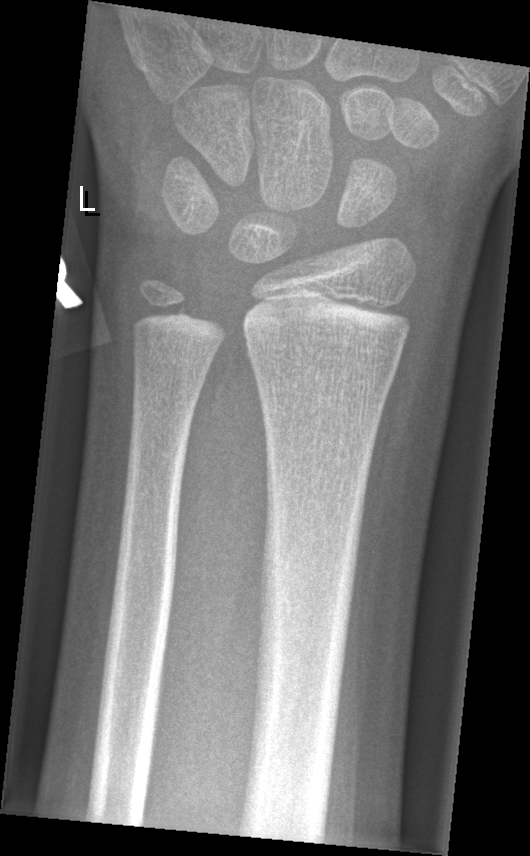
Left wrist X-ray, frontal projection, 10.1-year-old boy, detector: Siemens, 530x856.
Q: Fracture present?
A: Fracture: none labeled